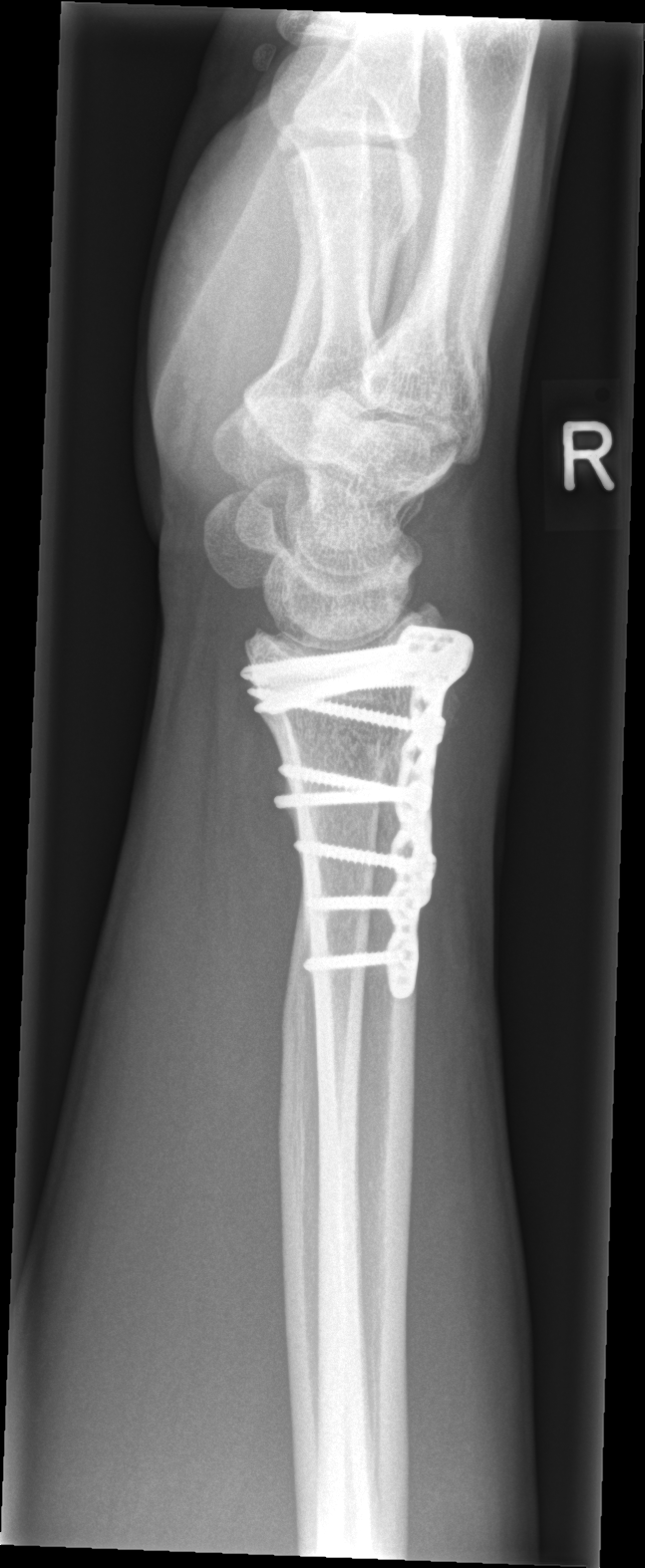

Right wrist plain film · lateral · pediatric patient (male, age 17.2).
Bone fracture = 308 689 450 789
Hardware = 238 623 478 1002